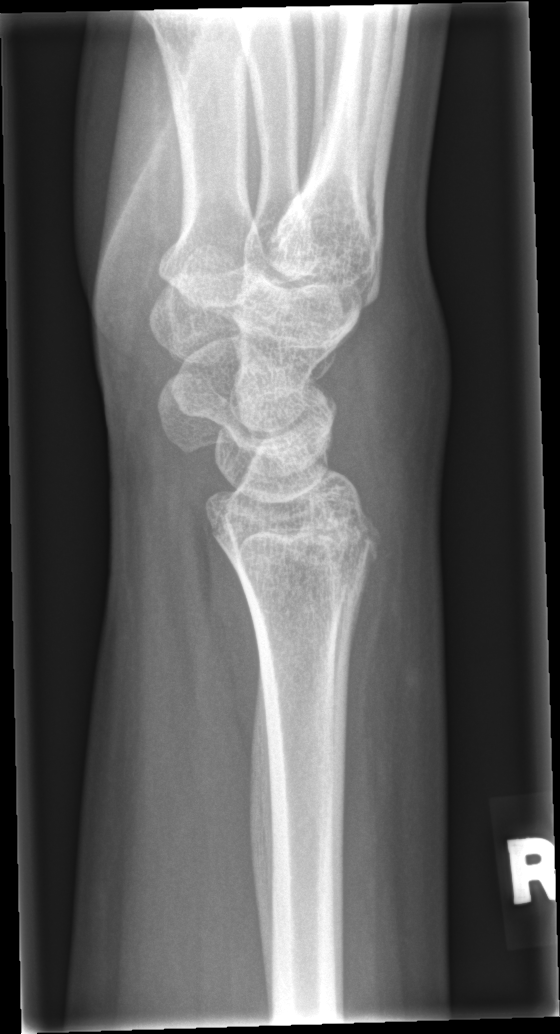

Lat; R wrist X-ray; initial study; acquired on Siemens
- Boxes as x1,y1,x2,y2 (top-left / bottom-right, pixel units).
- AO/OTA classification: 23r-M/2.1.
- Bone fracture: [212, 514, 384, 592].